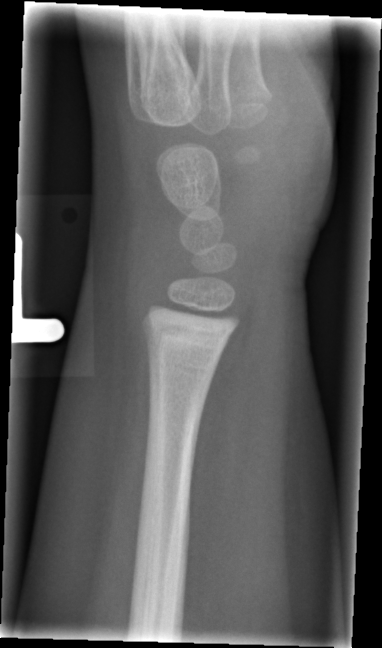

Lat view | left plain radiograph of the wrist | 55.0 mm image width.
FINDINGS: No fracture annotation.